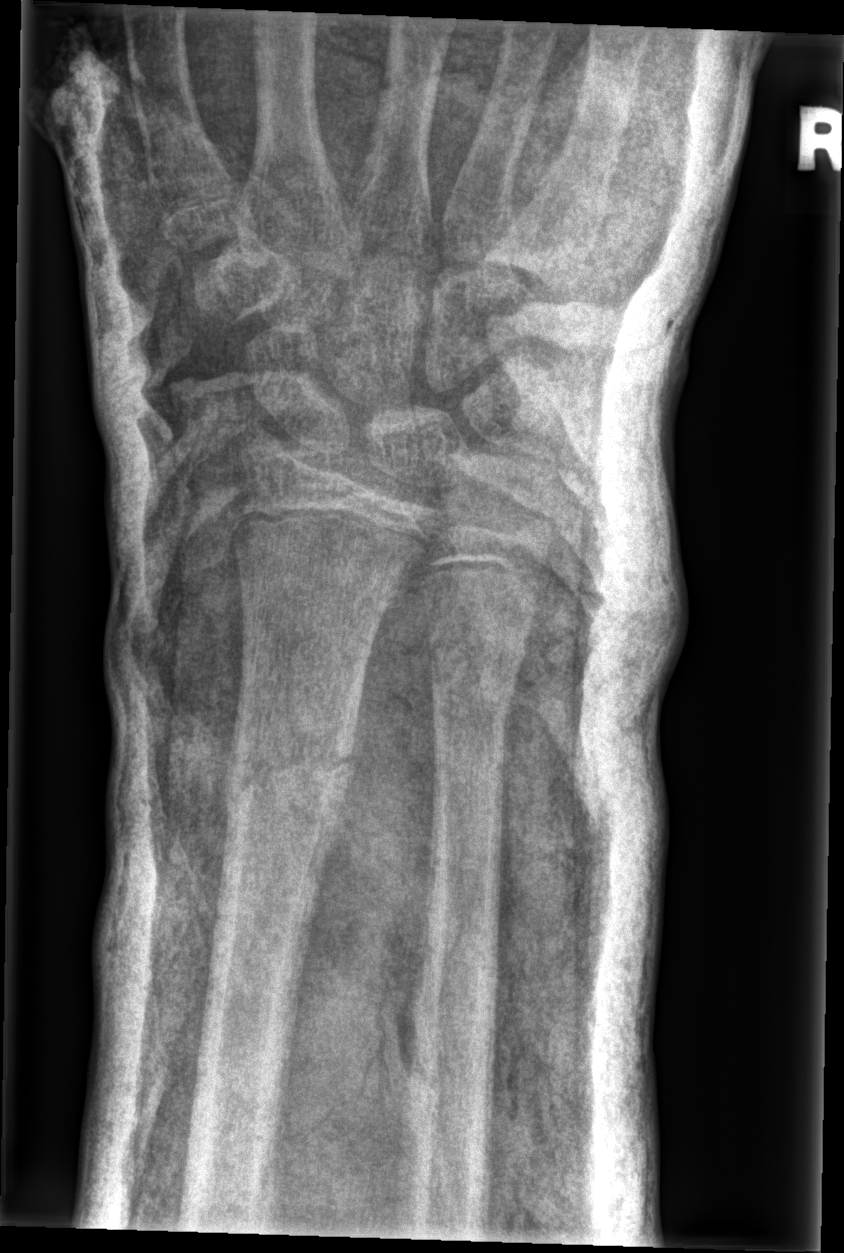

AP · R plain radiograph of the wrist · 15.2-year-old boy · image 121.5 mm wide.
• Two bone fractures at (221, 712, 351, 846), (424, 614, 529, 717).